Right wrist X-ray | lat view | age 17.2 y, female | detector: Siemens | image 57.2 mm wide | 397x932.

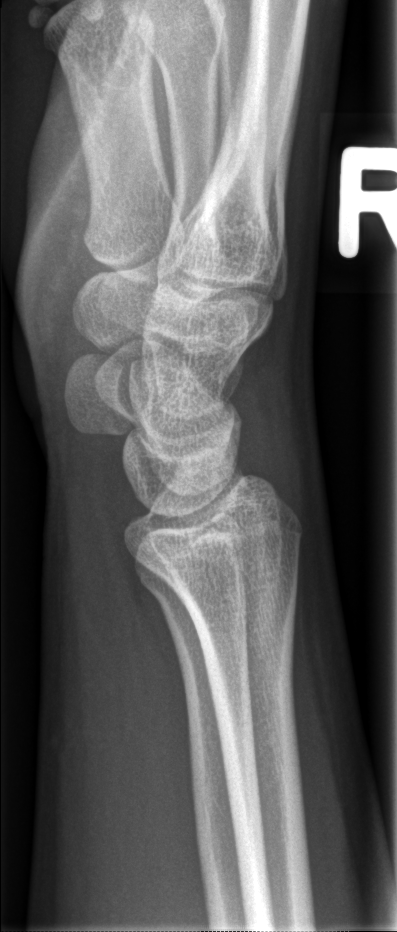

No fracture labeled.